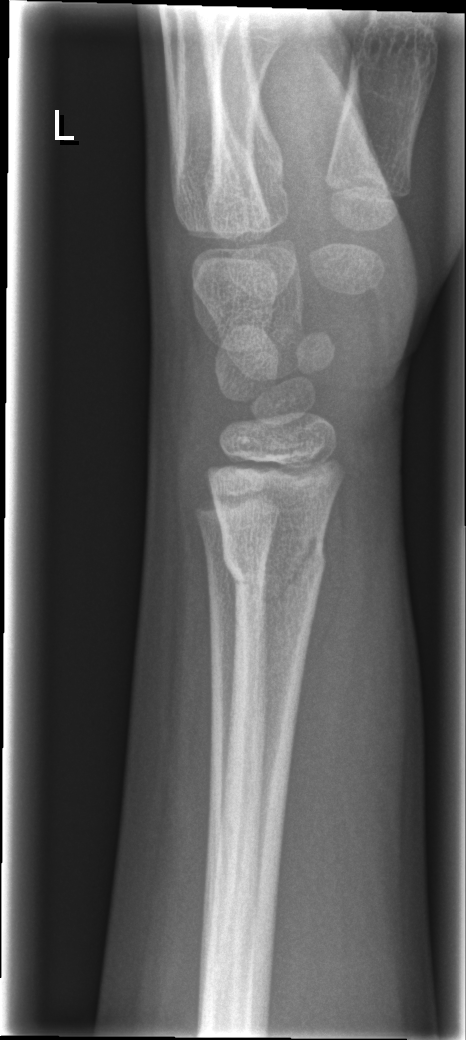

Lateral projection | left wrist plain radiograph of the wrist | image 67.1 mm wide:
- Pixel coordinates, top-left origin, xyxy.
- Fracture identified at (219, 530, 330, 601).